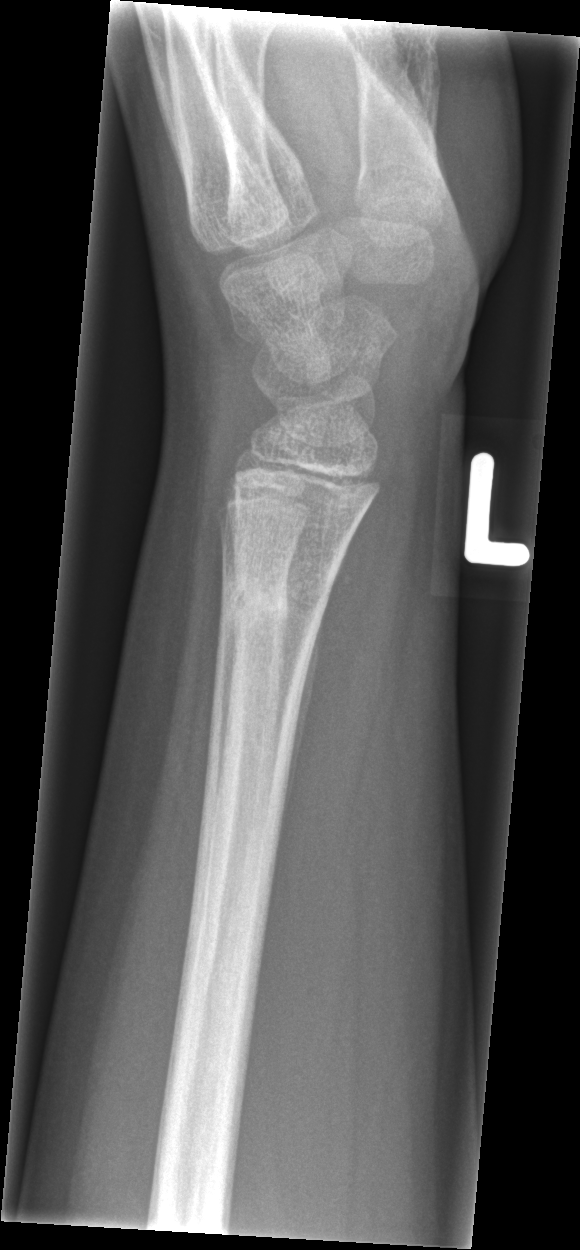 Lat projection · L pediatric wrist radiograph · 580 by 1250 pixels
fracture: (left=216, top=572, right=333, bottom=646)
periosteal new bone: 1 @ (left=276, top=595, right=327, bottom=854)
osteopenia: present